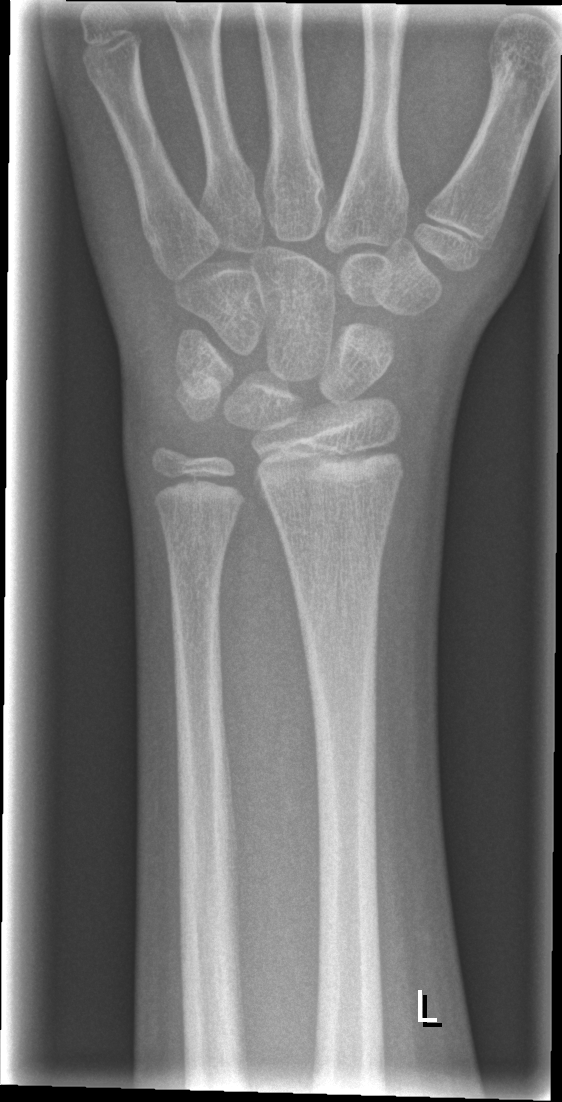

Frontal view, L wrist plain film, age 9.7 y, female:
• No fracture annotation.